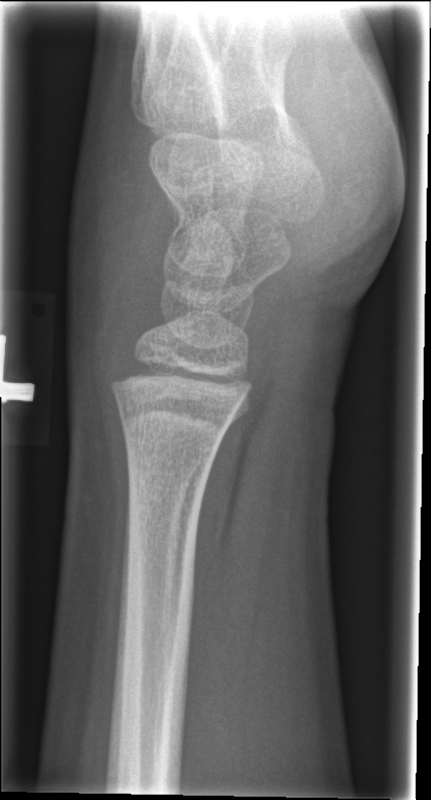
Lateral view; L wrist XR; 10.3y M; initial study; 62.1 mm image width
• Coordinates are [x1, y1, x2, y2] in image pixels.
• Soft tissue abnormality identified at bbox(60, 129, 163, 396).
• No fracture bounding box.